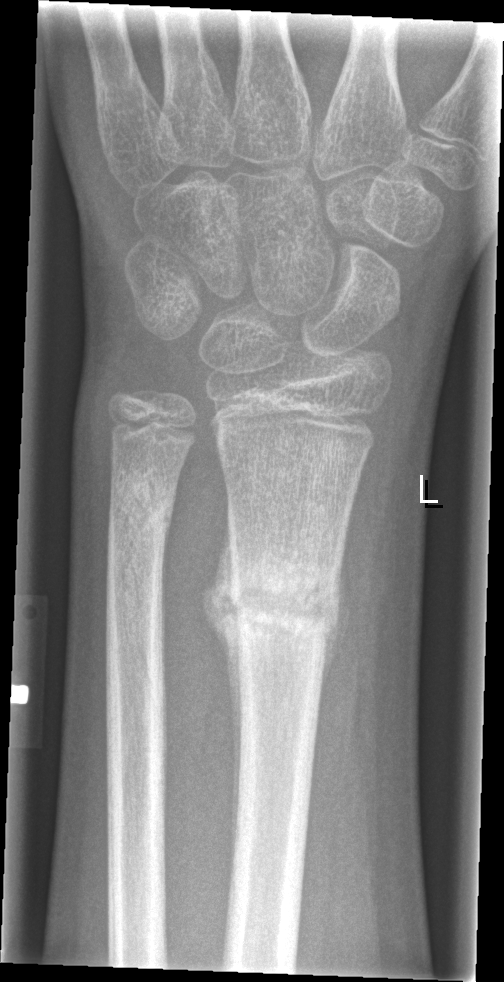
Lt wrist XR | PA/AP projection | subsequent exam | 72.6 mm image width —
FINDINGS: (coordinates are [x1, y1, x2, y2] in image pixels) Osteopenic. Periosteal reaction — [x1=199, y1=496, x2=242, y2=880]; [x1=320, y1=549, x2=350, y2=696]. AO code 23r-M/3.1; 23u-M/2.1. Fractures — [x1=229, y1=558, x2=331, y2=659]; [x1=109, y1=484, x2=175, y2=548].